R wrist X-ray; lat view

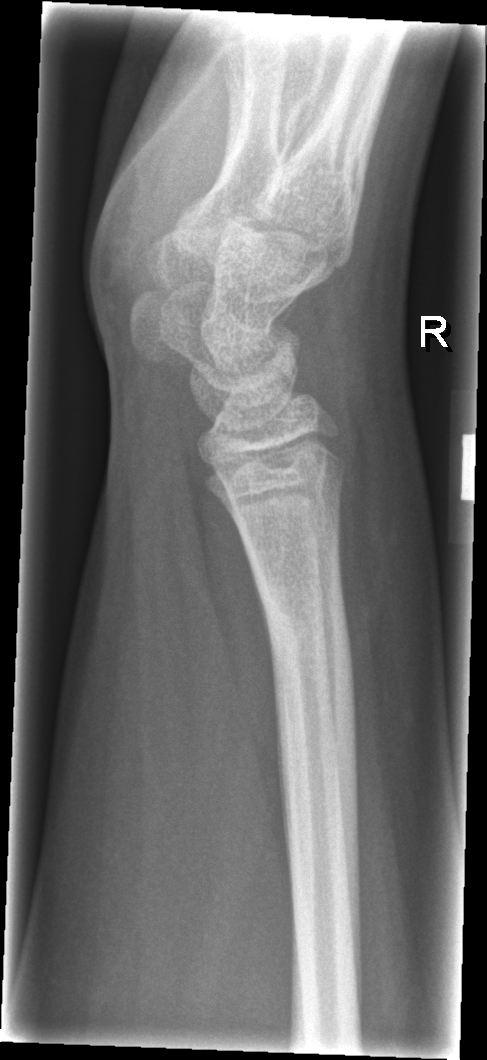
* Fracture classified AO/OTA 23r-M/2.1.
* Bone fracture identified at [x1=256, y1=575, x2=360, y2=713].